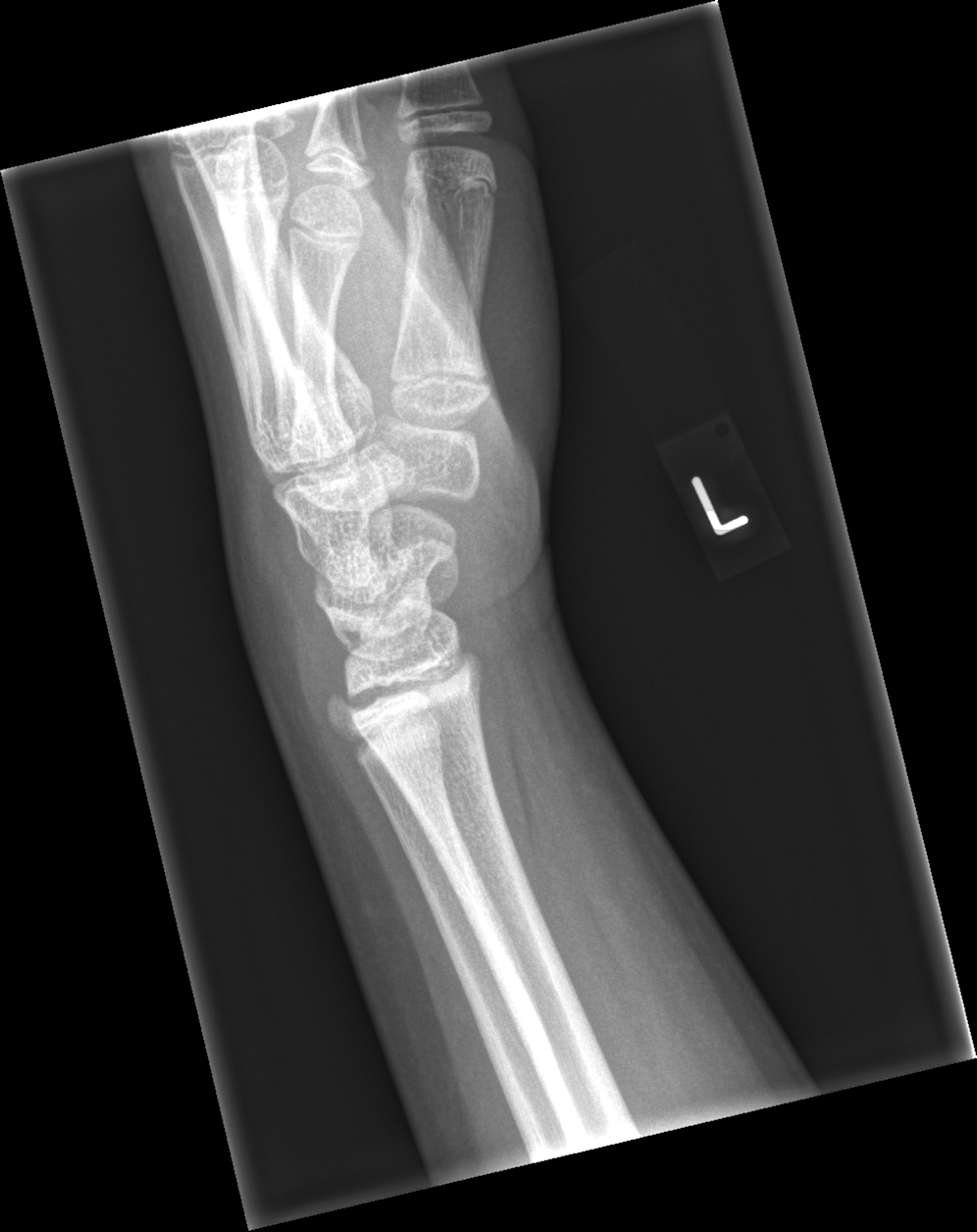 Lt wrist XR, lateral projection, 11.3-year-old male, image 143.4 mm wide:
{
  "fracture": "none labeled"
}